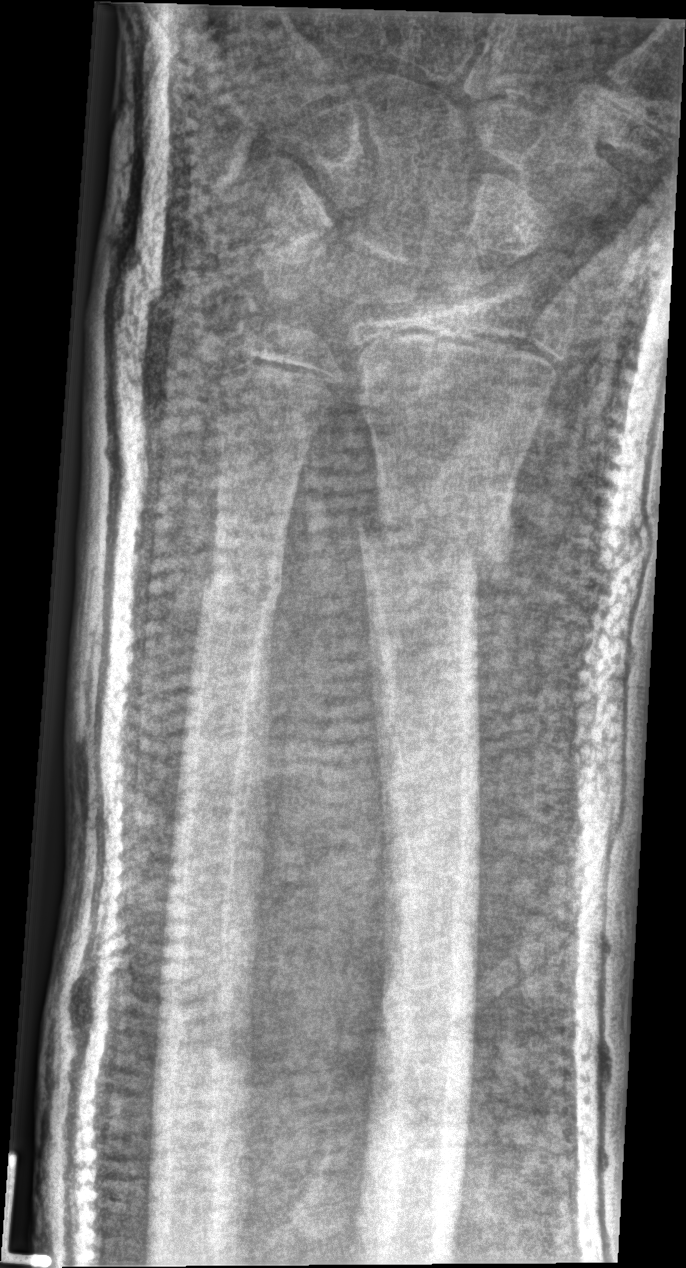
Frontal view · left wrist radiograph · pediatric patient (male, age 14.1)
Bounding boxes in image-pixel xyxy. Two fractures at (352, 506, 518, 584), (196, 560, 287, 615).